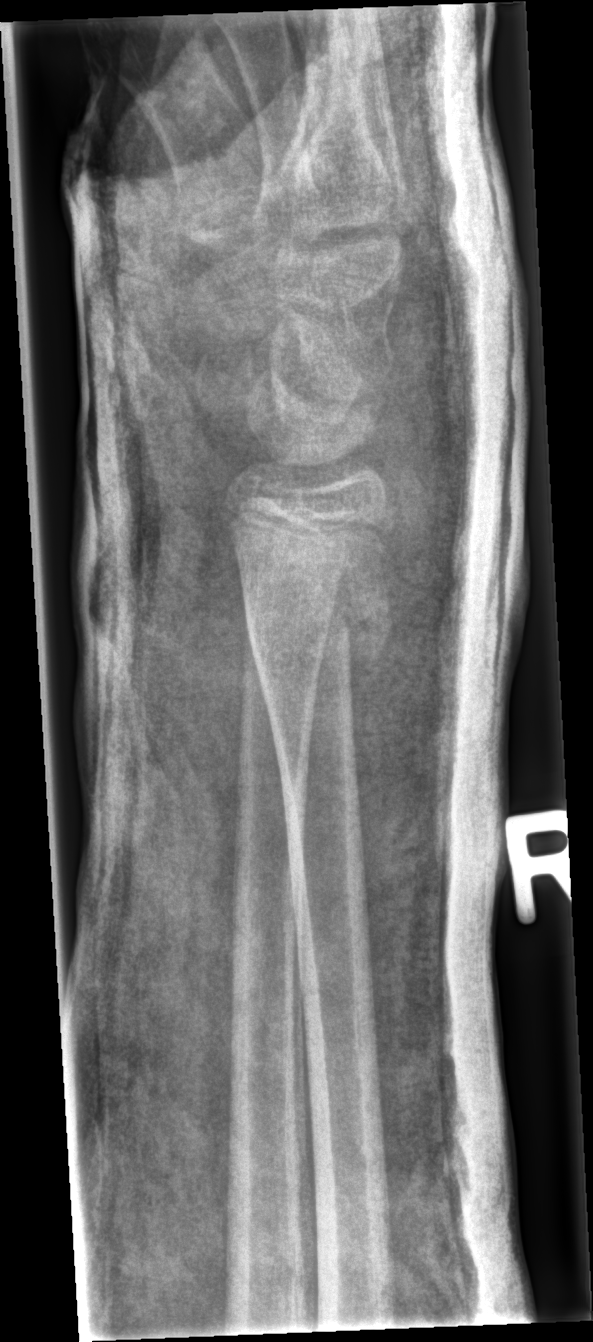

Right wrist plain radiograph of the wrist · lat projection · pediatric patient (boy, age 14.7) · cast in situ · detector: Siemens · 593x1342 —
FINDINGS: One bone fracture at [x1=243, y1=549, x2=396, y2=667]. Fracture classified AO/OTA 23r-M/3.1; 23u-E/7.